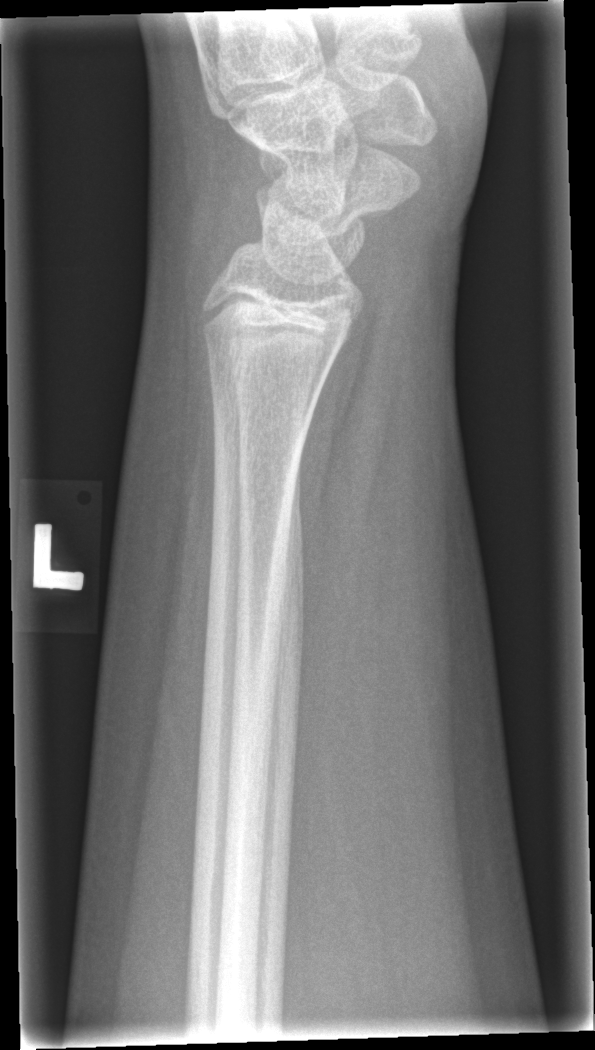
Left wrist radiograph; lateral view; age 12.3 y, girl; acquired on Siemens; image 85.7 mm wide
Findings: No Fx annotated.